Lt wrist XR · lateral · follow-up · 392 x 1122 px 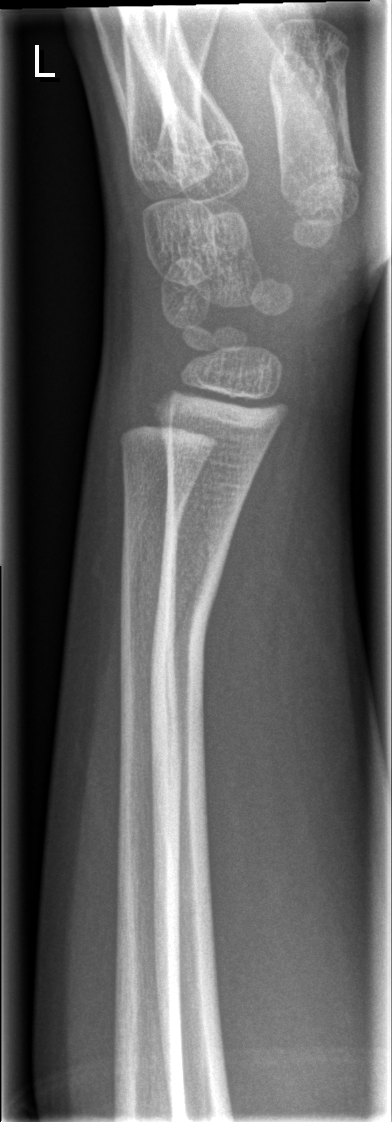

- Pixel coordinates, top-left origin, xyxy.
- AO code 22r-D/1.1.
- Bone fracture: (left=146, top=563, right=228, bottom=737).